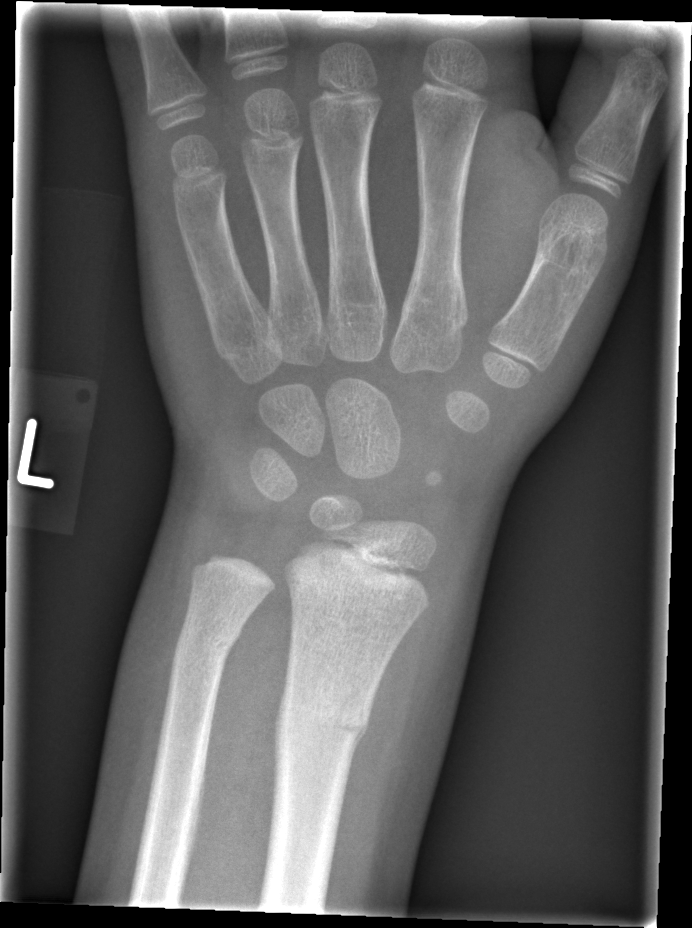

PA projection, left wrist XR, male, 7.6 yo.
Two fractures at bbox(271, 671, 373, 769) bbox(171, 622, 244, 666).